Lateral · Lt wrist radiograph · age 14 y, boy · cast present:
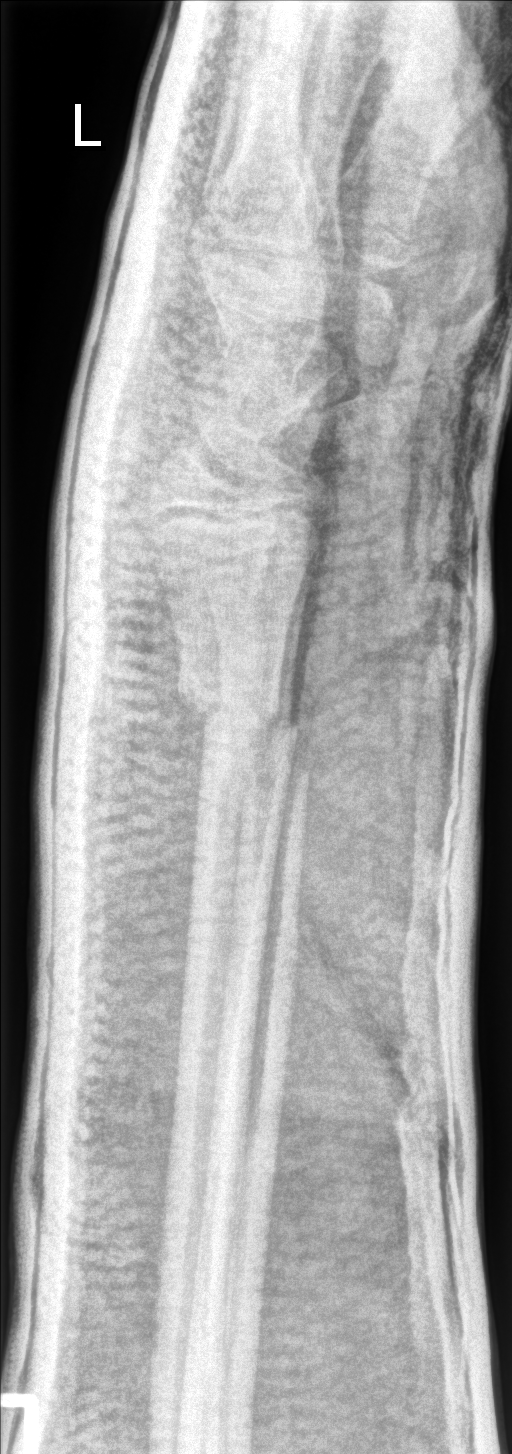
(pixel coordinates, top-left origin, xyxy)
AO/OTA = 23-M/3.1; 23u-E/7
fracture = 2 @ (180, 682, 304, 752) (248, 727, 320, 790)